Posteroanterior view, L pediatric wrist radiograph, age 15.1 y, boy 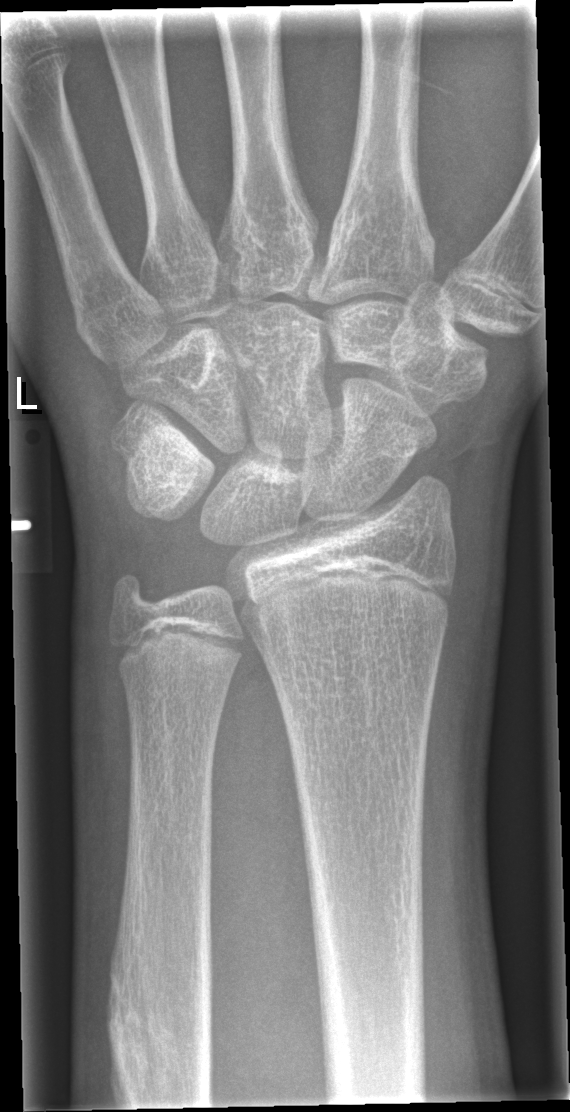
No fracture annotation. Bone variant — [97, 960, 219, 1105].